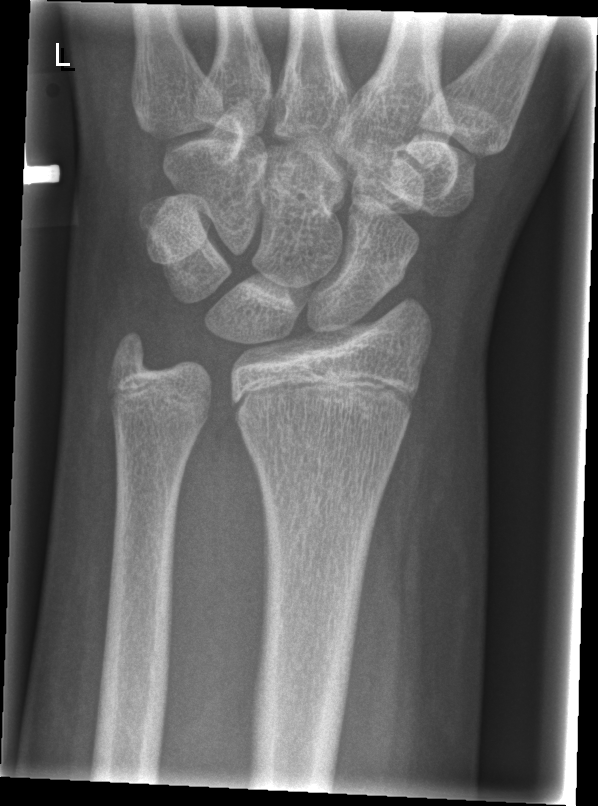

PA/AP view, L wrist XR, age 14.1 y, girl, index exam, 598 x 806 px.
  fracture: none labeled